Lat view, right wrist plain film, male, 12 yo, follow-up study —
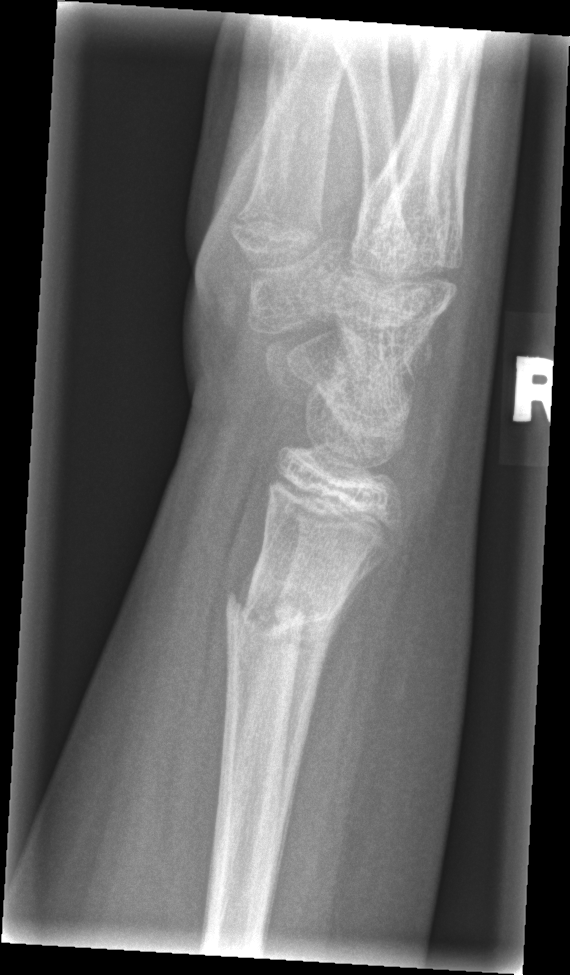

Reduced bone mineral density. AO/OTA classification: 23r-M/3.1. One Fx at bbox(223, 571, 346, 663).